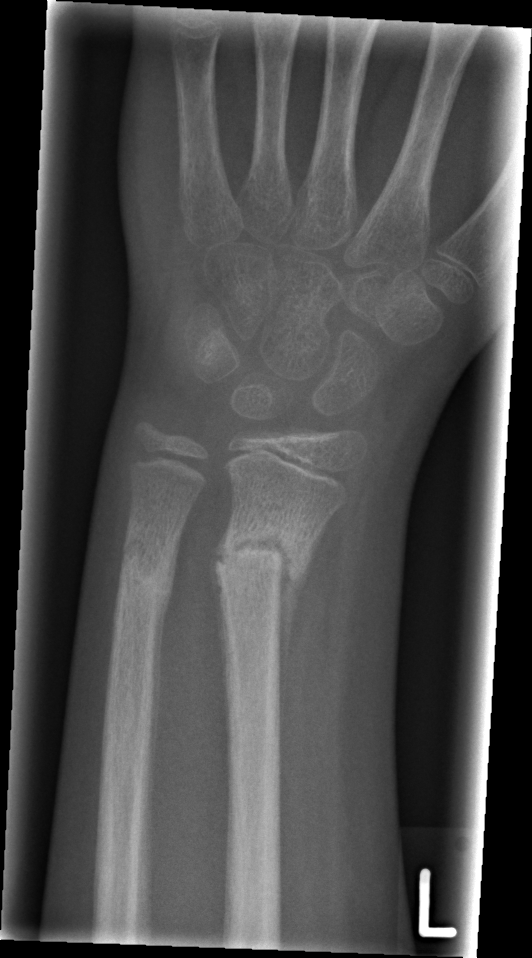 L wrist plain film | PA projection | pediatric patient (female, age 8.8):
- Reduced bone mineral density.
- Bone fracture: <209,515>-<313,598> <113,547>-<180,610>.
- AO/OTA classification: 23-M/3.1.
- Periosteal reaction — <276,533>-<320,748>.